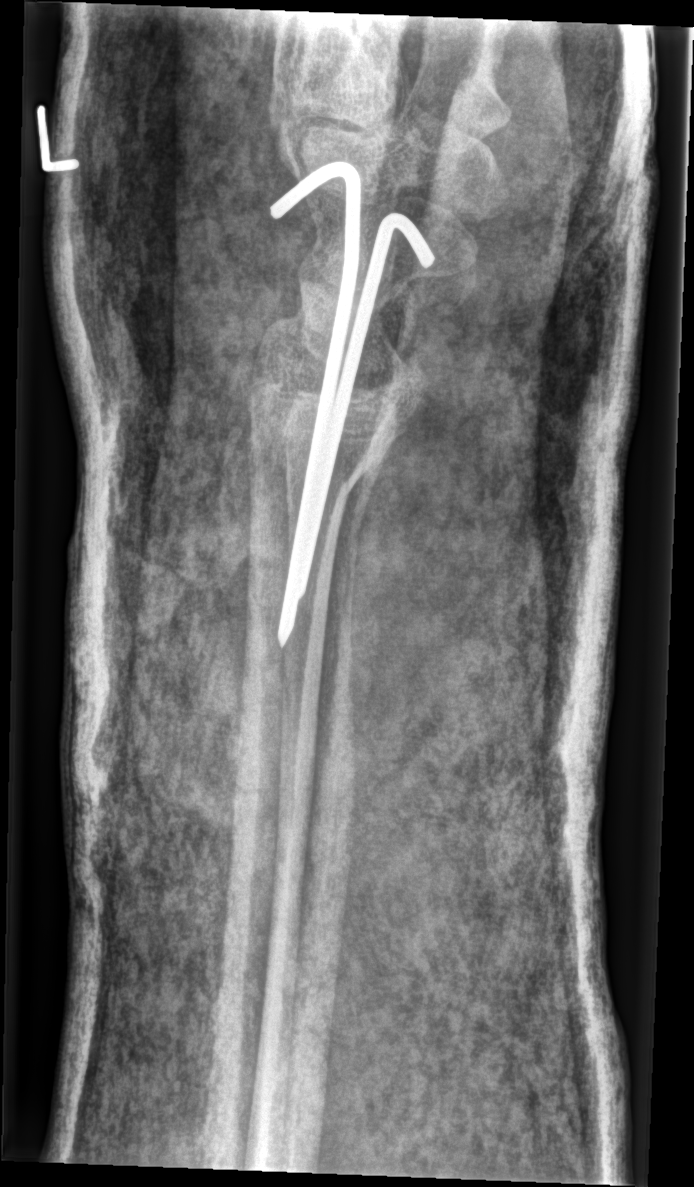

Left wrist radiograph, lateral view, subsequent exam:
Q: Is there any metallic hardware?
A: Metal identified at [271, 163, 436, 638]; [282, 185, 347, 287]
Q: What is the AO/OTA classification?
A: AO code 23r-M/3.1
Q: Is there a fracture?
A: Bone fracture identified at [245, 374, 421, 486]